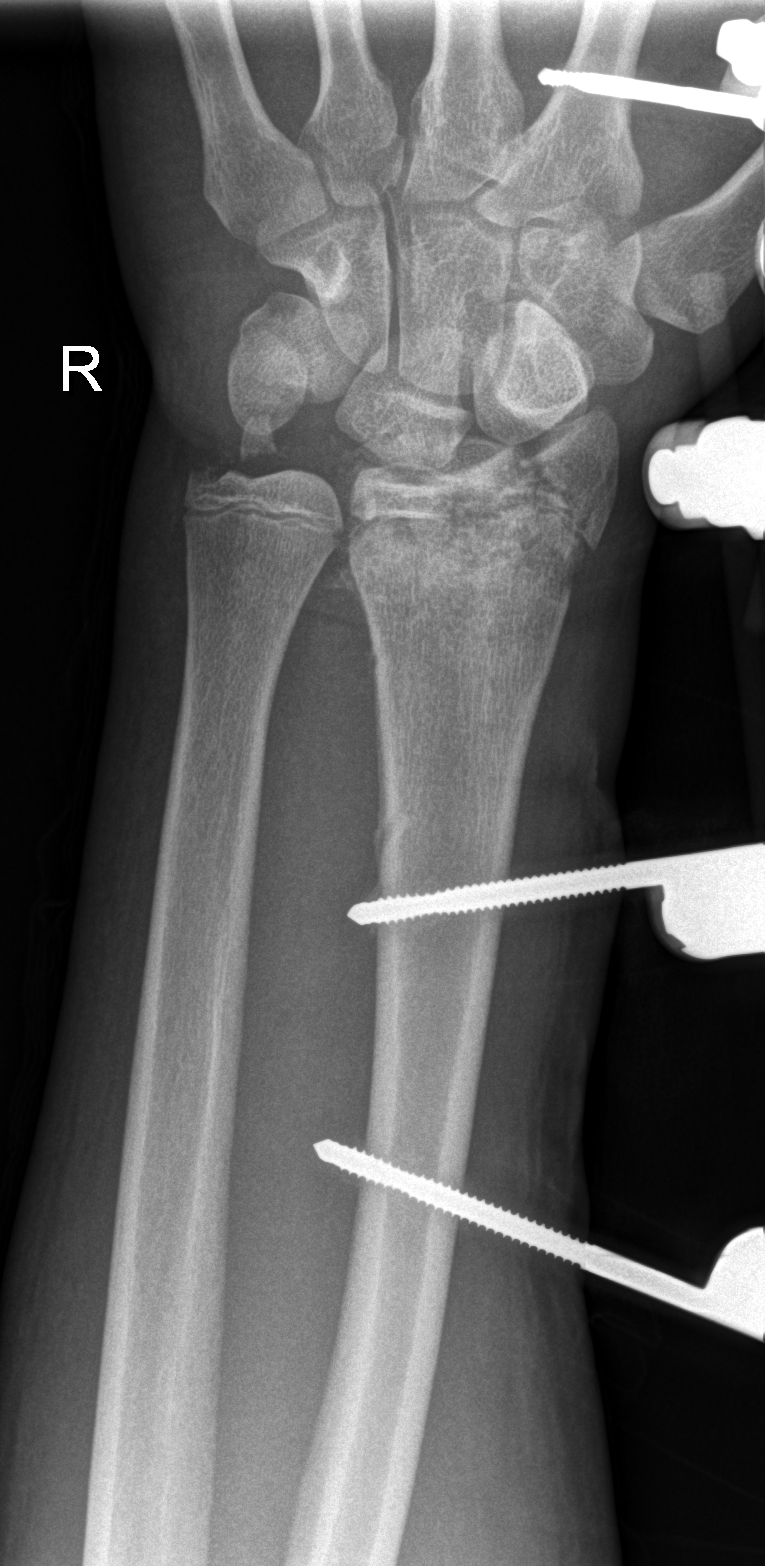
Posteroanterior | right wrist plain radiograph of the wrist —
  # coordinates are [x1, y1, x2, y2] in image pixels
  ao: 23r-E/4.2; 23u-E/7
  fracture: 2 @ <337,403>-<628,600>, <185,405>-<282,494>
  metal: 5 @ <314,1136>-<765,1346>, <349,837>-<765,956>, <642,414>-<763,541>, <541,68>-<765,133>, <722,18>-<765,85>